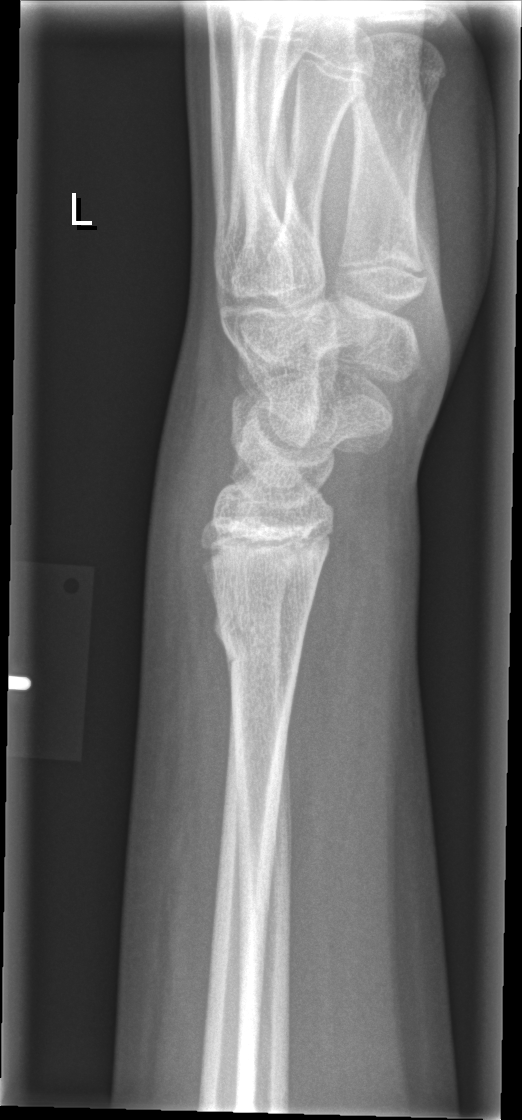
Lat view, L wrist plain film, pediatric patient (girl, age 12.4)
AO/OTA = 23r-M/2.1
Soft-tissue finding = 1 @ (138, 442, 223, 699)
Bone fracture = 1 @ (209, 596, 307, 678)